Lt pediatric wrist radiograph | frontal —
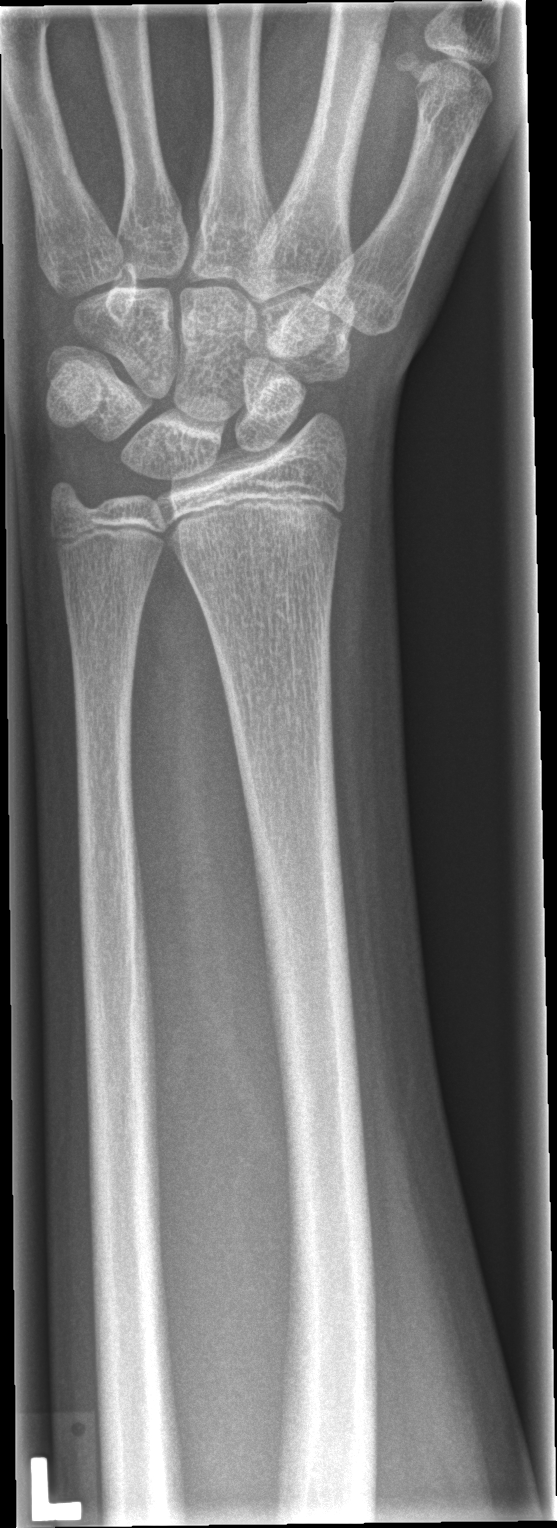
Findings: Fracture: none labeled.